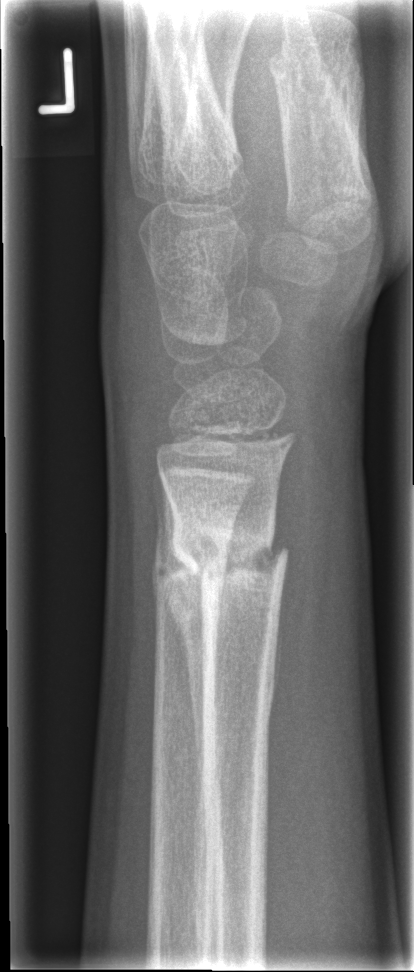

Left pediatric wrist radiograph · lateral projection · 8.6-year-old male —
Bounding boxes in image-pixel xyxy. Osteopenic. Fracture classified AO/OTA 23r-M/3.1; 23u-M/2.1. Periosteal reaction: (151, 493, 205, 800). Bone fracture: (156, 515, 295, 618).